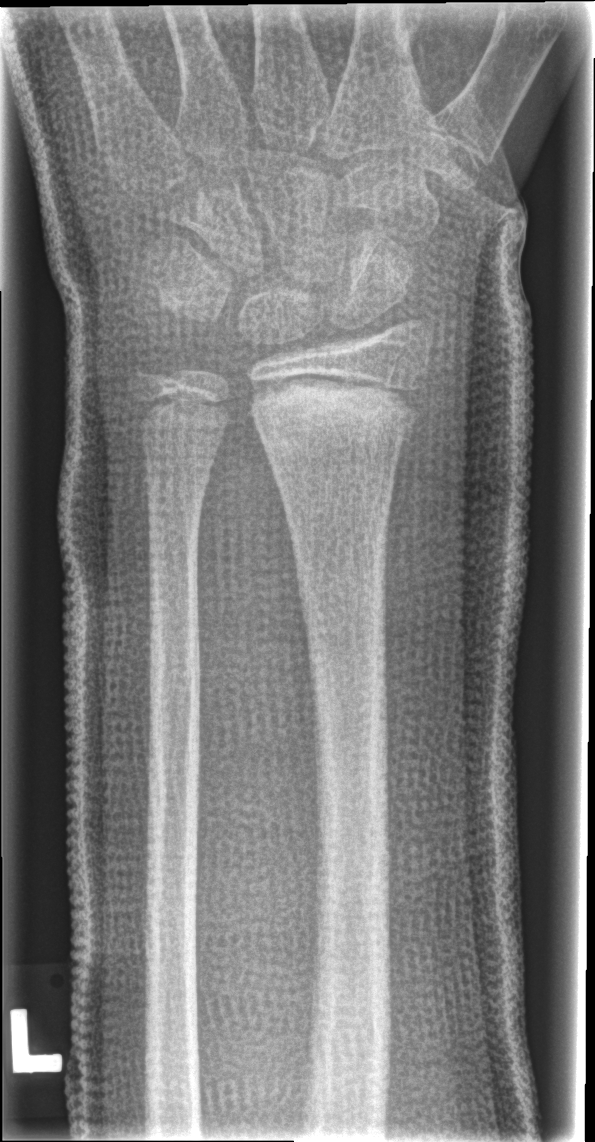

Lt wrist plain film, PA/AP view, follow-up study:
Findings: AO/OTA classification: 23r-E/2.1. Fracture: bbox(246, 370, 423, 465).